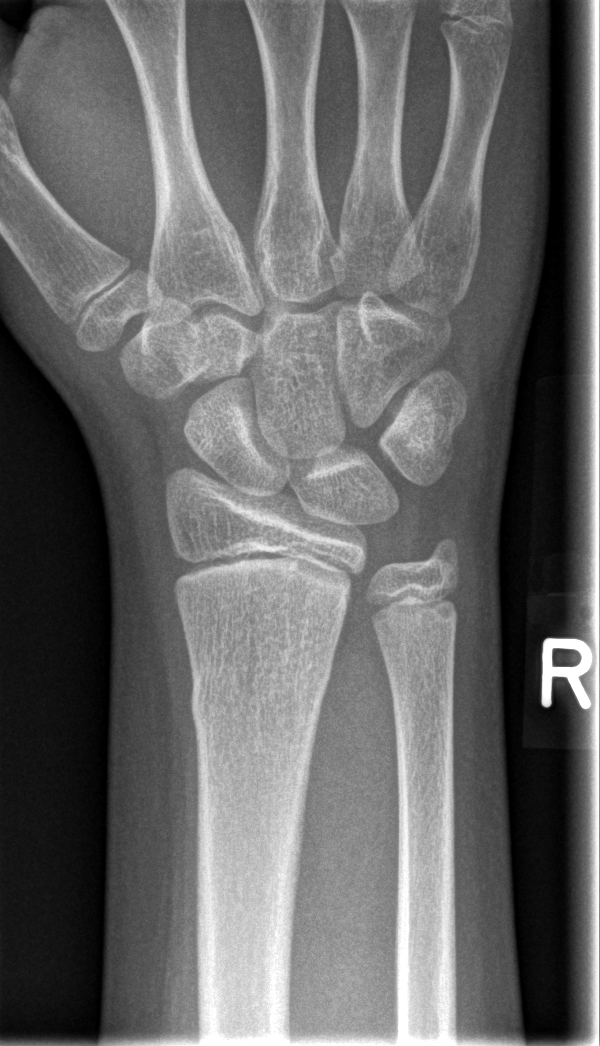 Right pediatric wrist radiograph, frontal projection, 11.9y M, image 86.4 mm wide
- AO/OTA classification: 23r-M/2.1.
- Bone fracture: (186, 671, 329, 728).